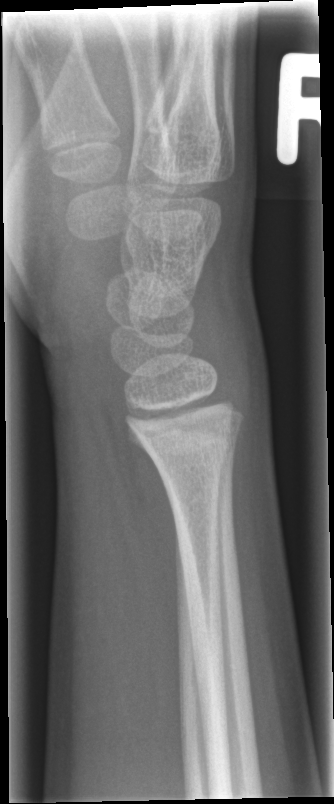

Lateral projection, R wrist radiograph, girl, 7.2 yo, equivocal findings
* No fracture bounding box.